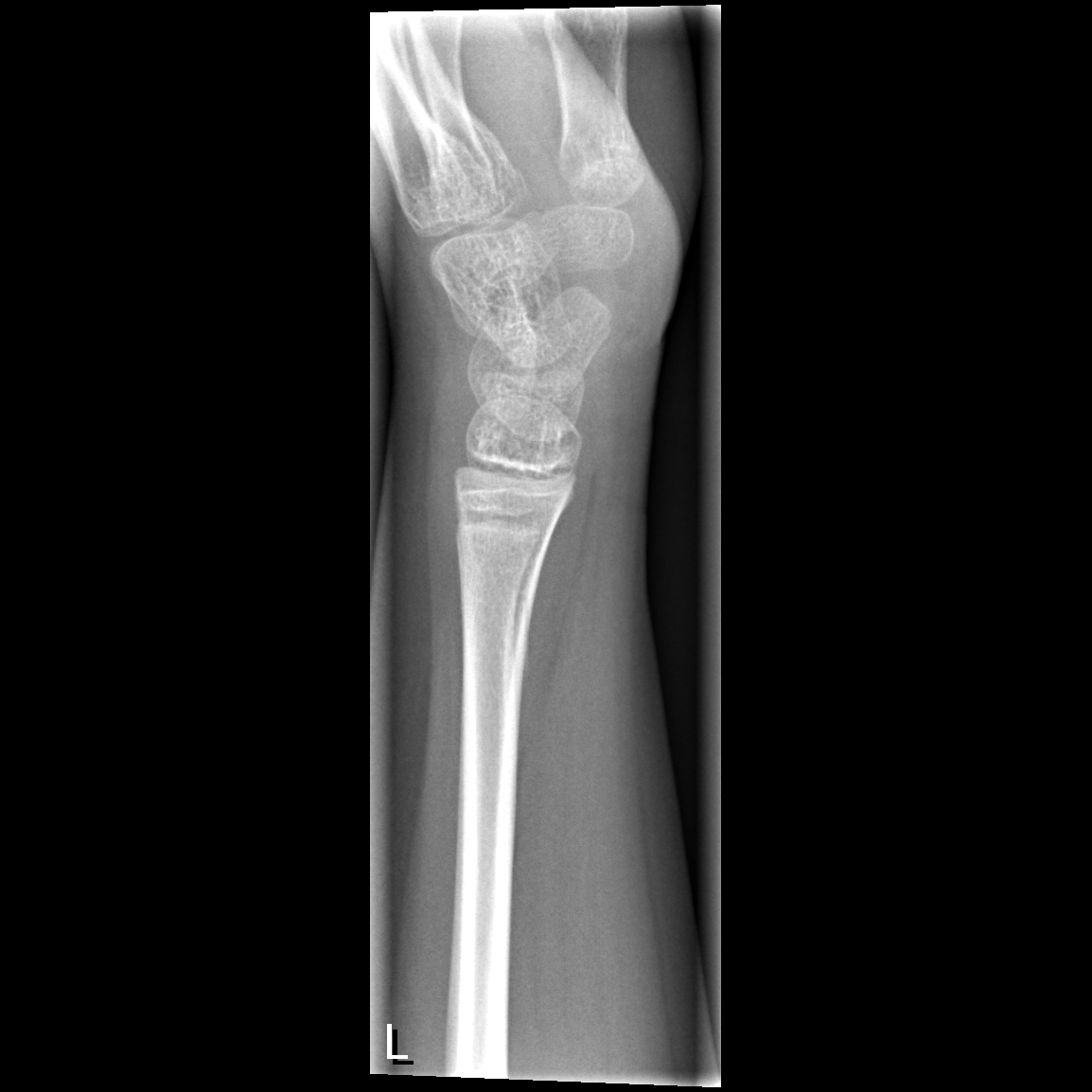
Left wrist radiograph; lateral view; Agfa.
FINDINGS — No fracture labeled.